Right wrist plain radiograph of the wrist · PA projection · 12.6-year-old female · 527 x 1288 px.
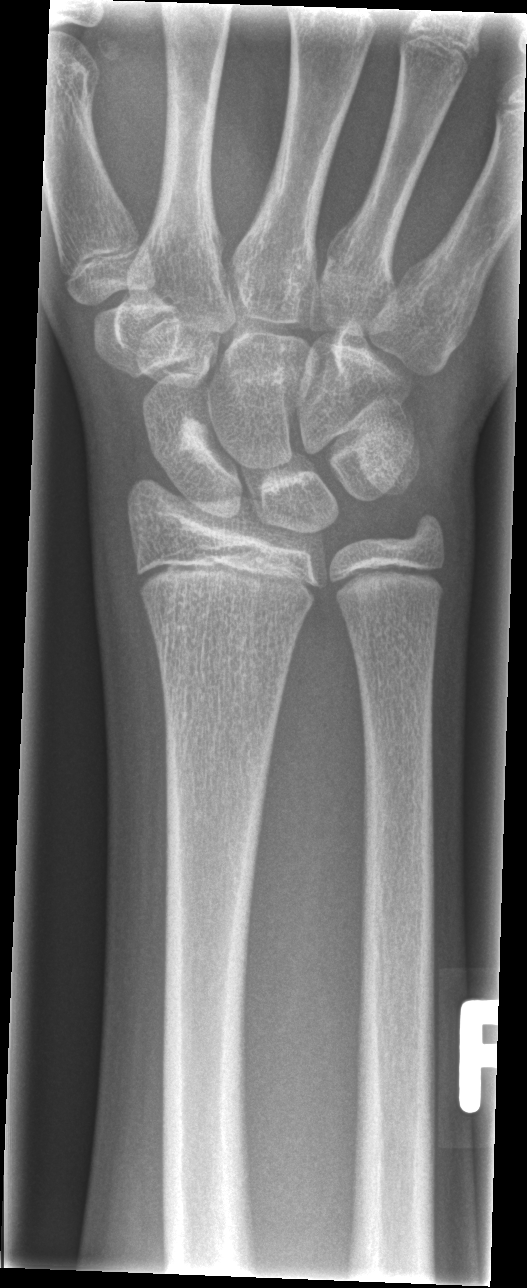 * Bounding boxes in image-pixel xyxy.
* Fracture: none labeled.
* One bone lesion at bbox(178, 414, 232, 480).